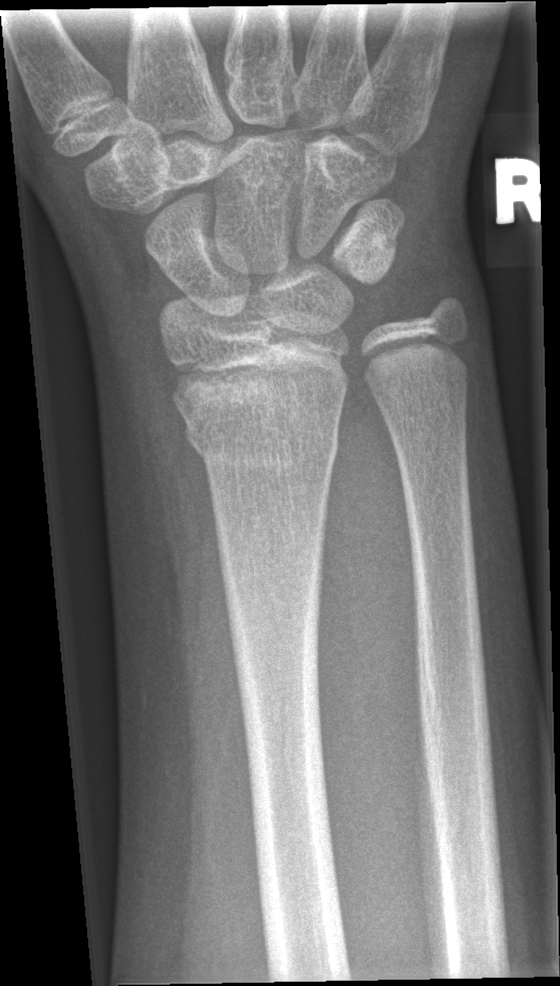 Frontal · Rt wrist plain film · female, 11.3 yo · Siemens —
Fx = 1 @ <173,381>-<344,476>
AO classification = 23r-M/3.1